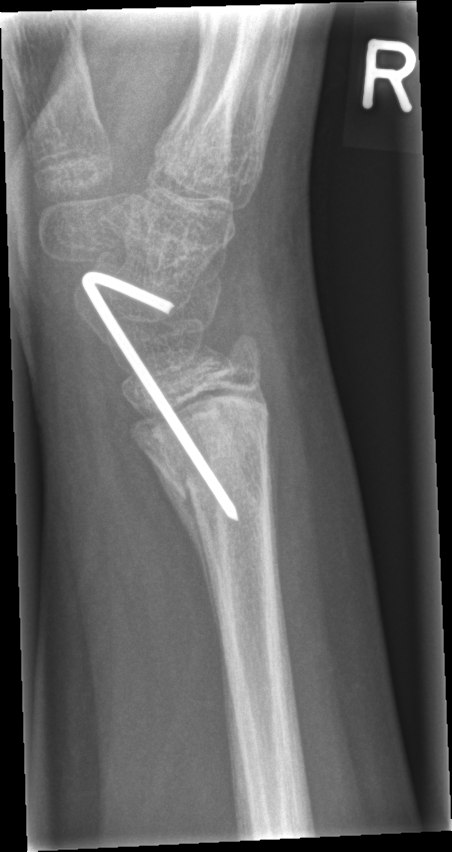
Lat projection | Rt wrist radiograph | girl, 8.8 yo
(coordinates are [x1, y1, x2, y2] in image pixels)
periosteal new bone: 1 @ 153 470 217 633
metallic hardware: 1 @ 68 262 249 532
osteopenia: present
Fx: 1 @ 153 440 278 521